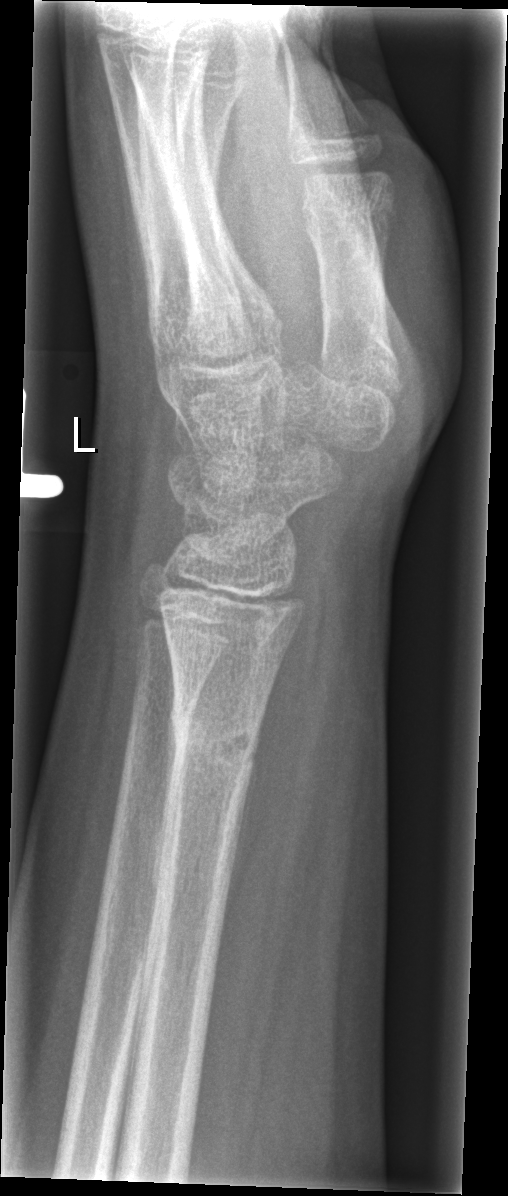 Left wrist radiograph · lat view · age 11.5 y, boy · 508 x 1196 px.
Boxes as x1,y1,x2,y2 (top-left / bottom-right, pixel units). AO/OTA classification: 23r-M/3.1; 23u-E/7. Bone fracture identified at 166,692,260,780.